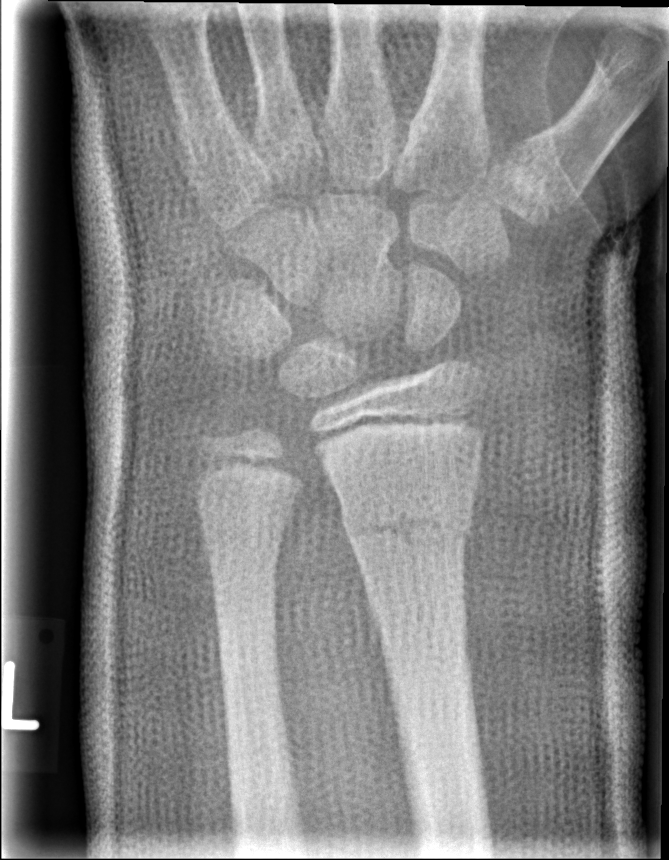 L wrist radiograph; posteroanterior; 8.7y M; image width 96.3 mm; image size 669x860.
* Fracture: (left=338, top=489, right=478, bottom=561).
* AO code 23r-M/3.1.